Frontal view, Rt wrist X-ray —

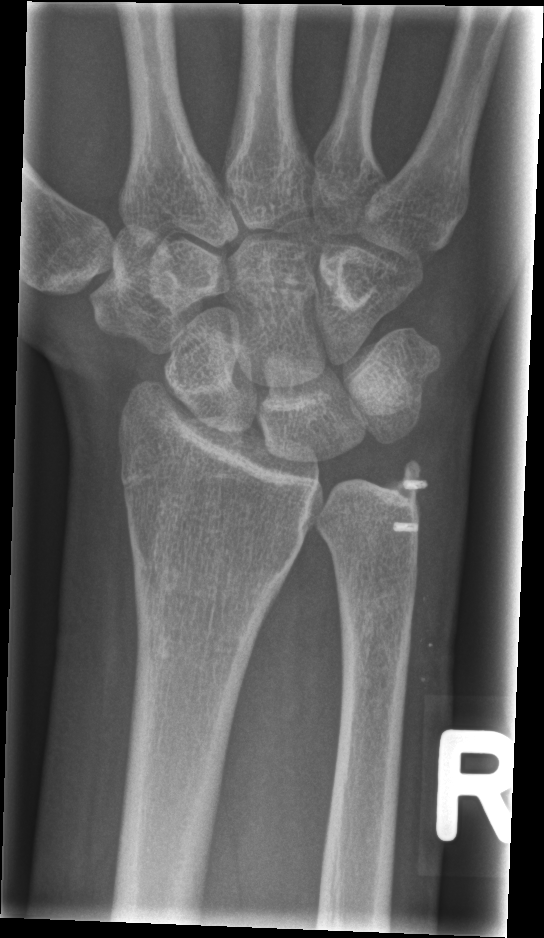 Findings: No fracture bounding box. Hardware: [389, 476, 429, 532].